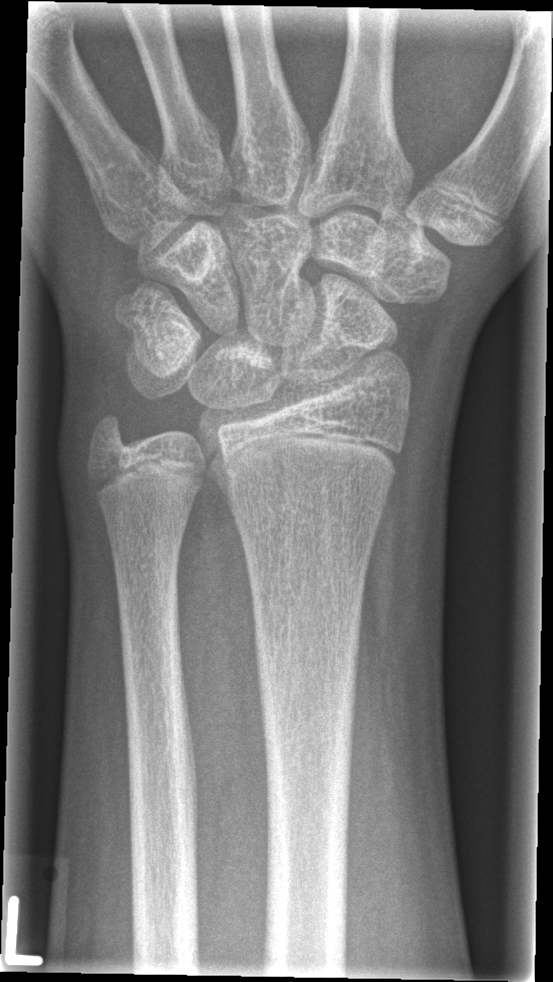
AP | Lt wrist plain film —
FINDINGS: Fracture: none labeled.